Lat view, left wrist X-ray, initial study, Siemens.
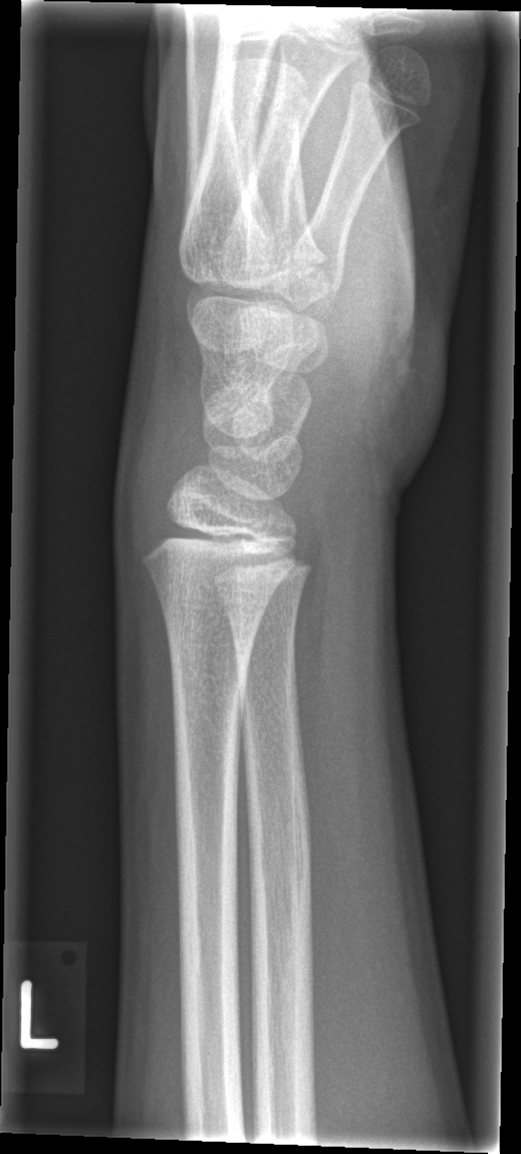
{
  "fracture": "none labeled"
}